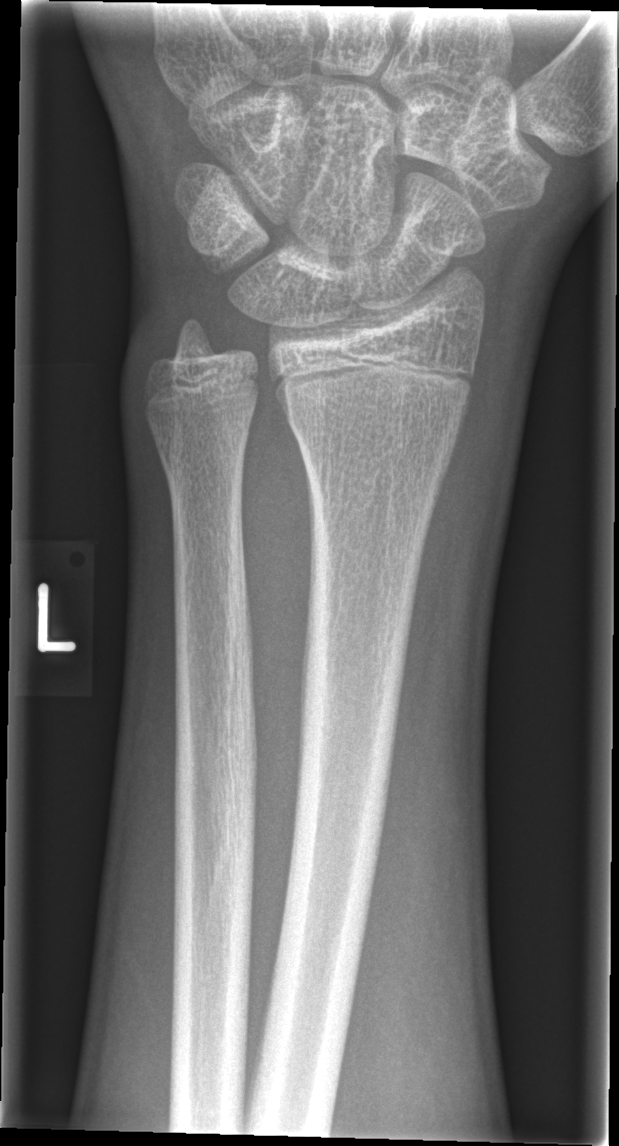 L wrist X-ray · PA/AP projection · pediatric patient (male, age 16.3).
FINDINGS — Fracture: none labeled.